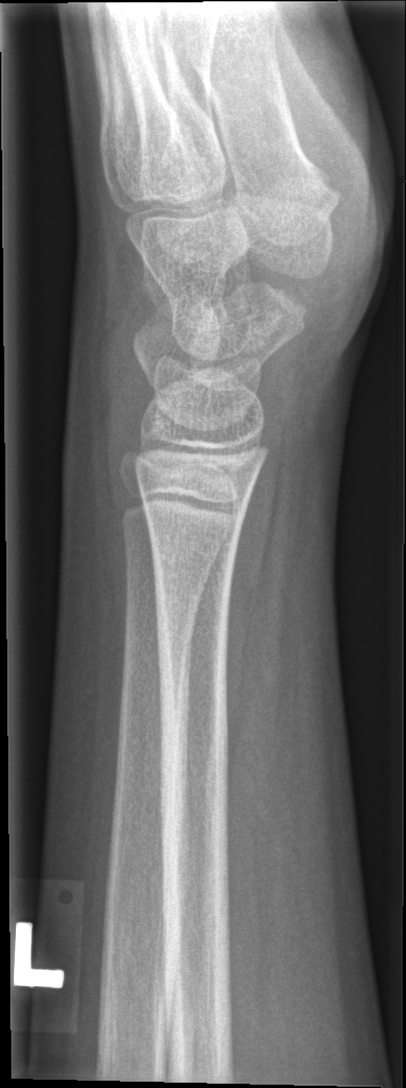 Lat | left plain radiograph of the wrist | boy, 12.2 yo | 406 by 1088 pixels.
Findings: No Fx annotated.